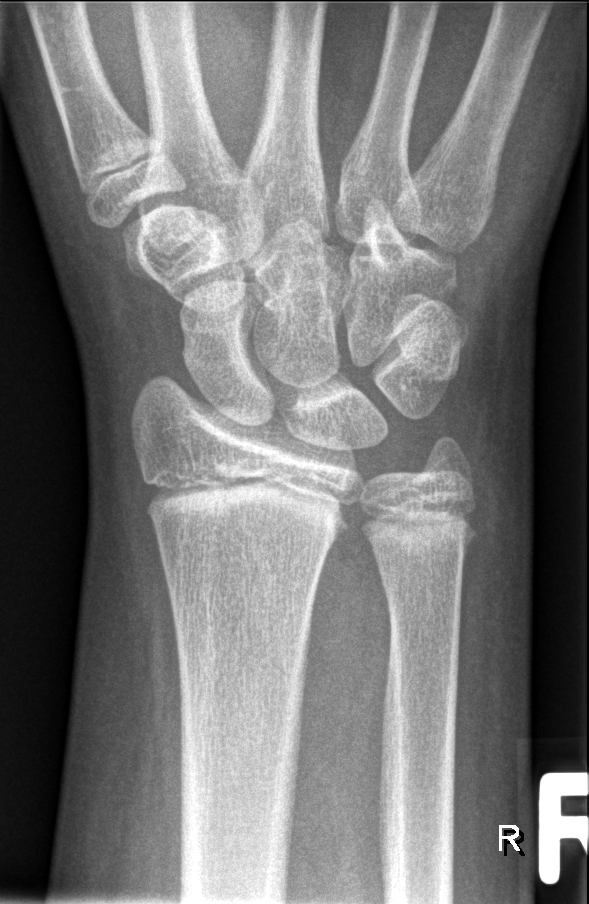 Right wrist plain film | frontal | pediatric patient (boy, age 14) | findings marked uncertain by the reading radiologist:
Fracture: none labeled.